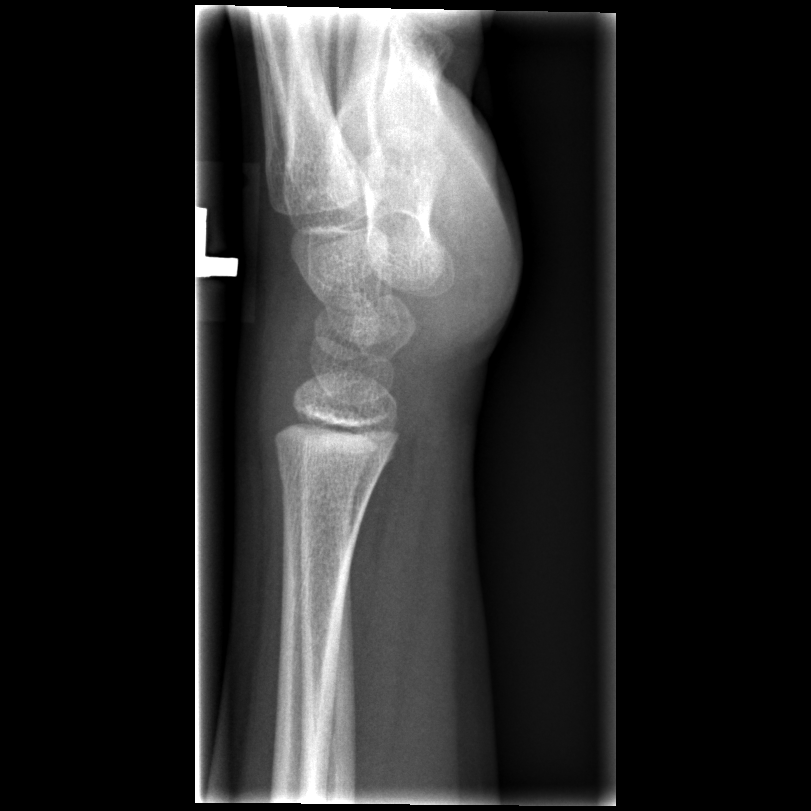
Lateral, left wrist radiograph, girl, 9.6 yo, index exam, detector: Agfa —
• No fracture bounding box.